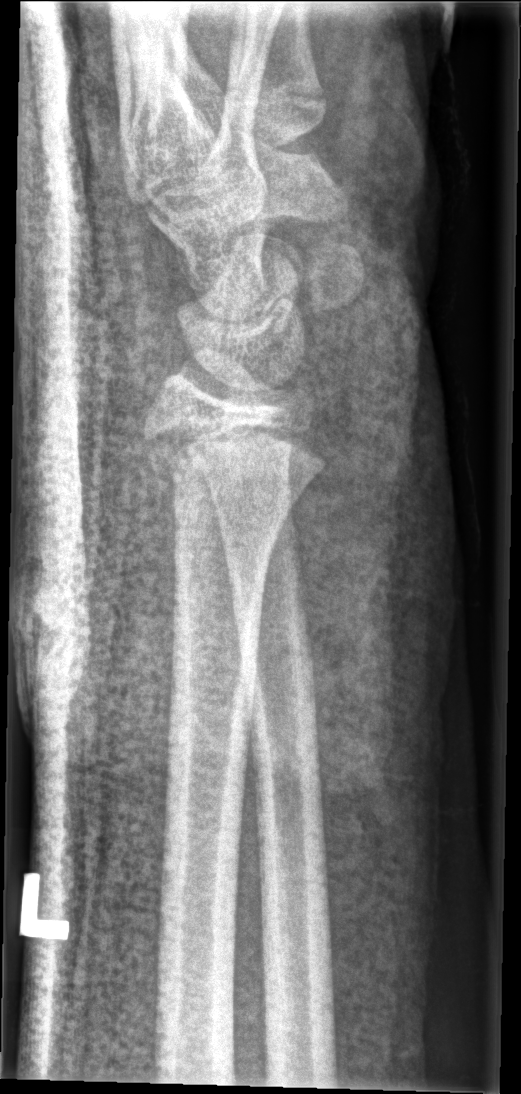
Left wrist plain film; lateral view; 12.3-year-old girl; image 75.0 mm wide; image size 521x1094 —
(coordinates are [x1, y1, x2, y2] in image pixels)
bone fracture = (left=138, top=410, right=331, bottom=502)